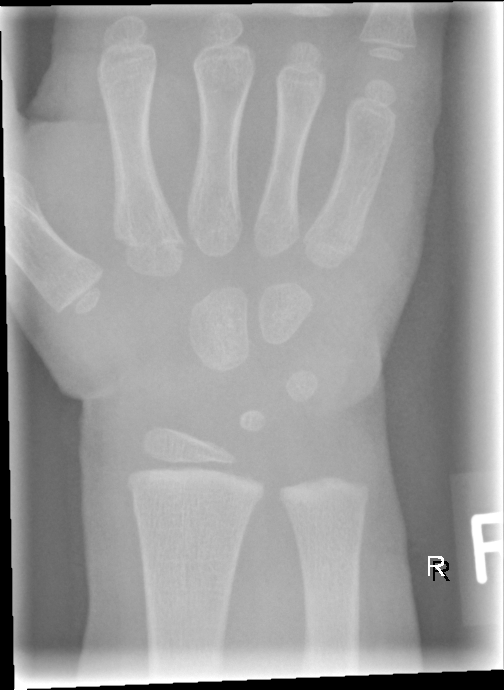 Right wrist plain film; posteroanterior; boy, 4.8 yo
Bone fracture = none labeled